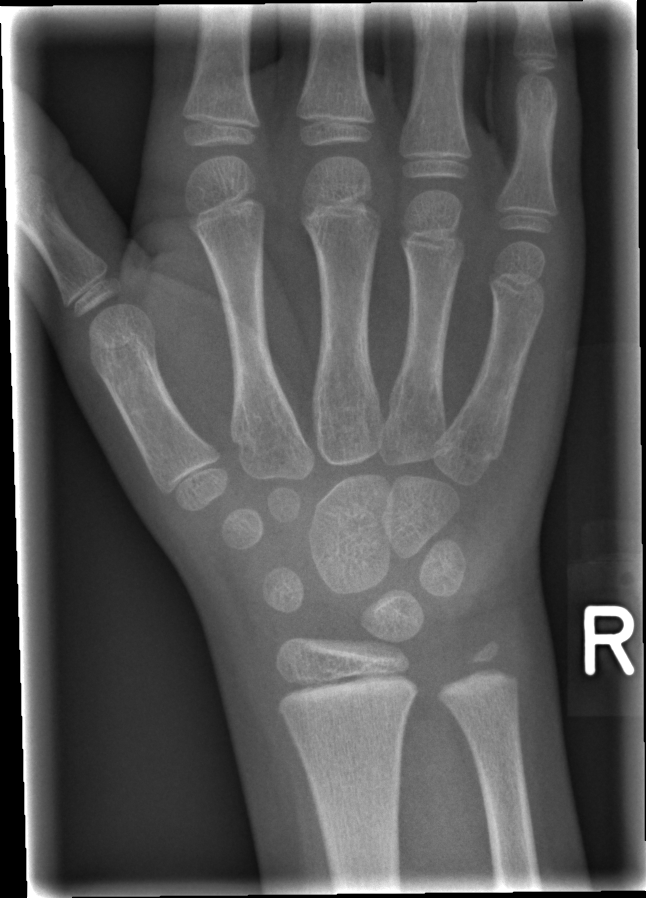

Right wrist XR; PA/AP; female, 4.9 yo; acquired on Siemens —
No Fx annotated.